Right wrist radiograph | PA projection | 12.4-year-old female | follow-up study | 488 x 1014 px: 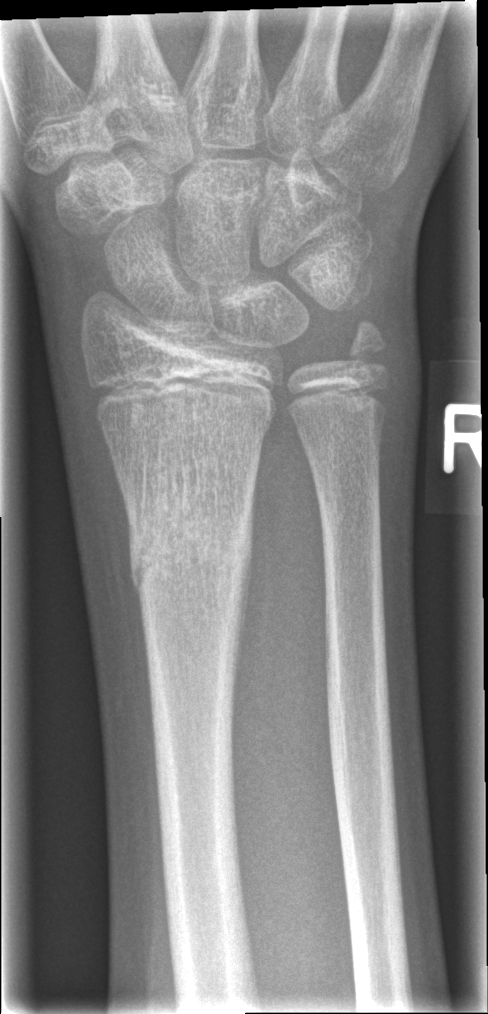 AO code = 23r-M/3.1; 23u-E/7
Fx = [x1=127, y1=520, x2=255, y2=596]; [x1=341, y1=316, x2=395, y2=382]